R wrist X-ray, lat, girl, 12 yo, index exam:
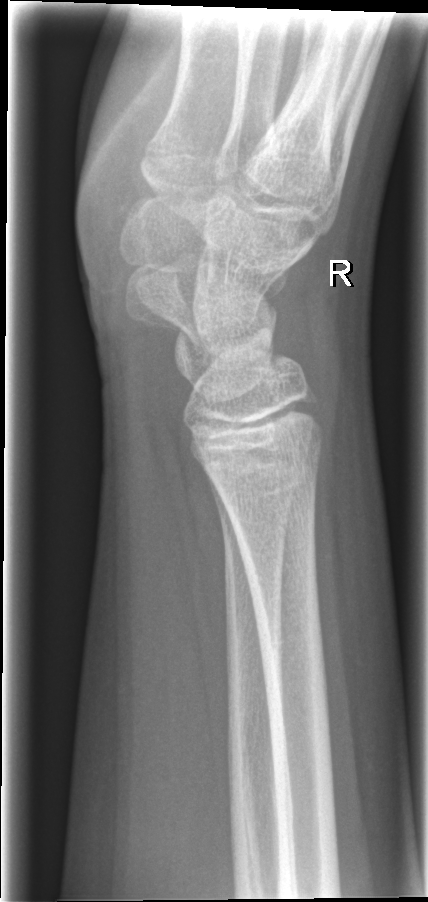

Q: Fracture present?
A: No Fx annotated